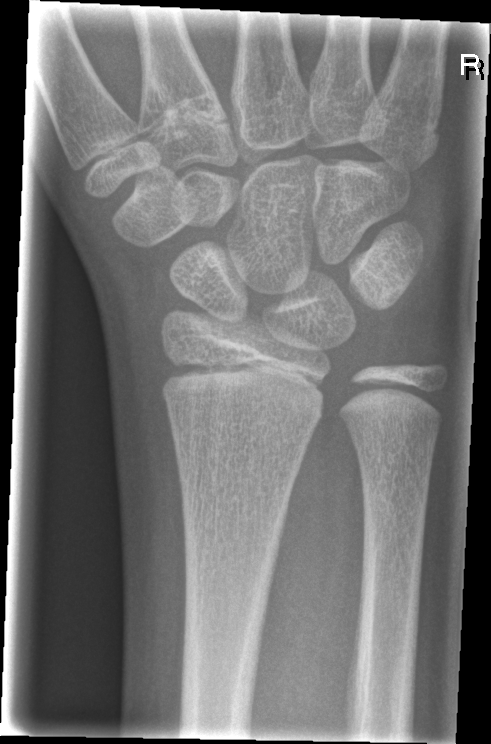 Right wrist X-ray · PA projection · presentation radiograph · 491 by 744 pixels
Bone fracture: none labeled